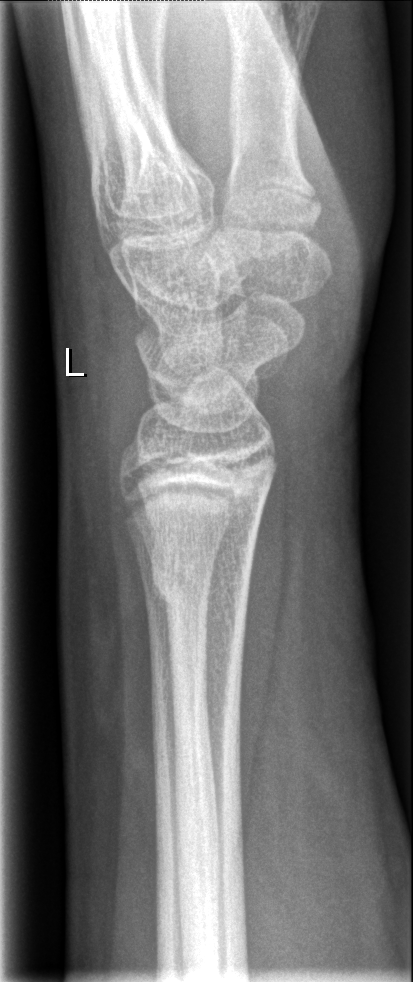
Lateral projection | left wrist plain film —
Fx — <148,550>-<254,619>.